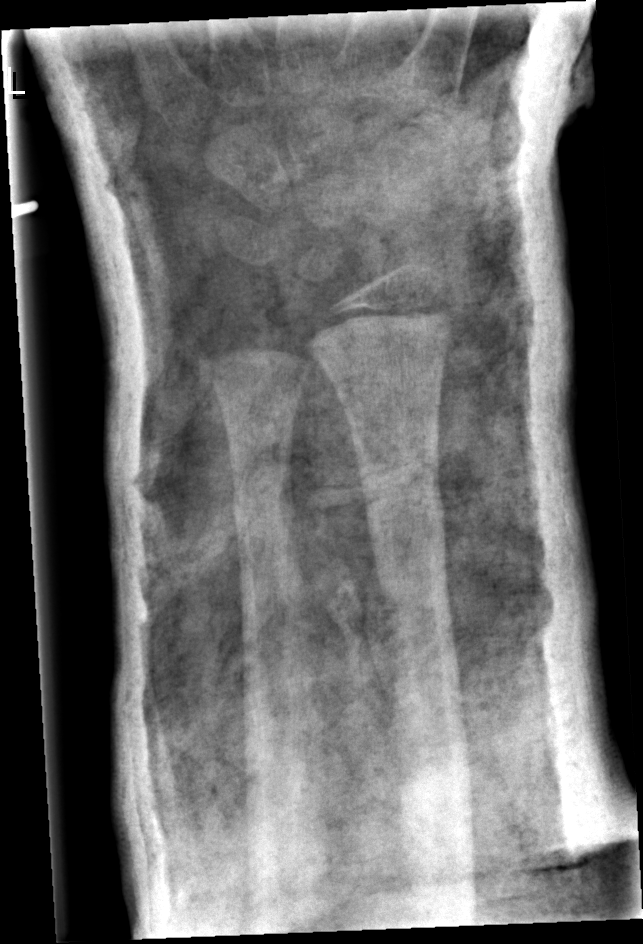
PA/AP projection, left pediatric wrist radiograph, pediatric patient (male, age 6.9), follow-up
FINDINGS: (coordinates are [x1, y1, x2, y2] in image pixels) Two bone fractures at bbox(354, 445, 449, 541) bbox(227, 455, 300, 545).